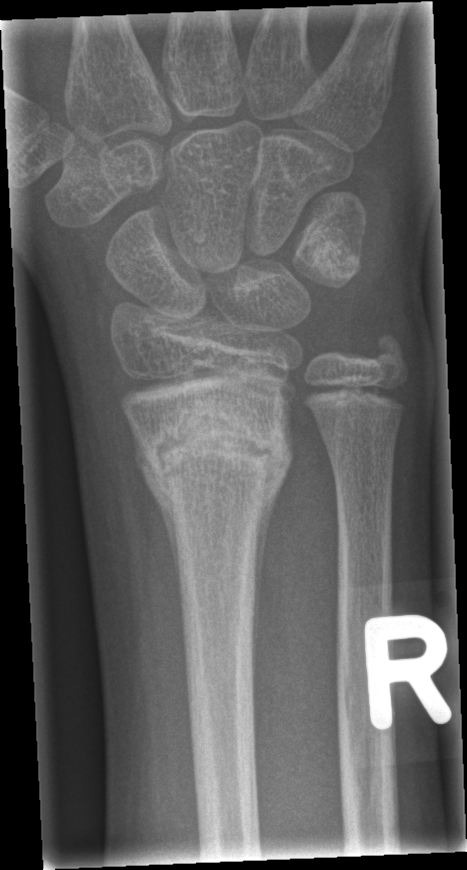
Right wrist X-ray; PA/AP; boy, 11.6 yo; subsequent exam
Fracture: bbox(133, 417, 285, 485), bbox(358, 323, 411, 383).
AO code 23r-M/3.1; 23u-E/7.
Osteopenic.
Periosteal new bone identified at bbox(250, 478, 286, 704); bbox(139, 466, 185, 622).